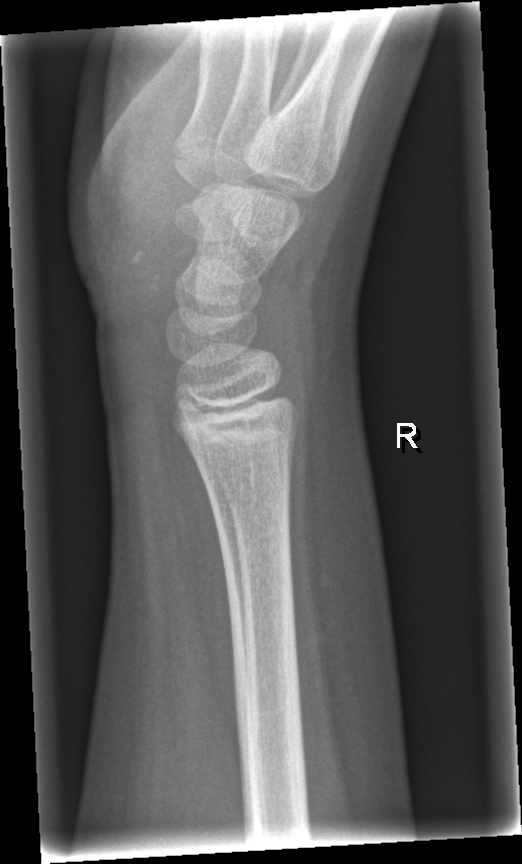
Lat · Rt wrist plain film · pediatric patient (male, age 11.2) · presentation radiograph · image 75.2 mm wide
Bone fracture = none labeled